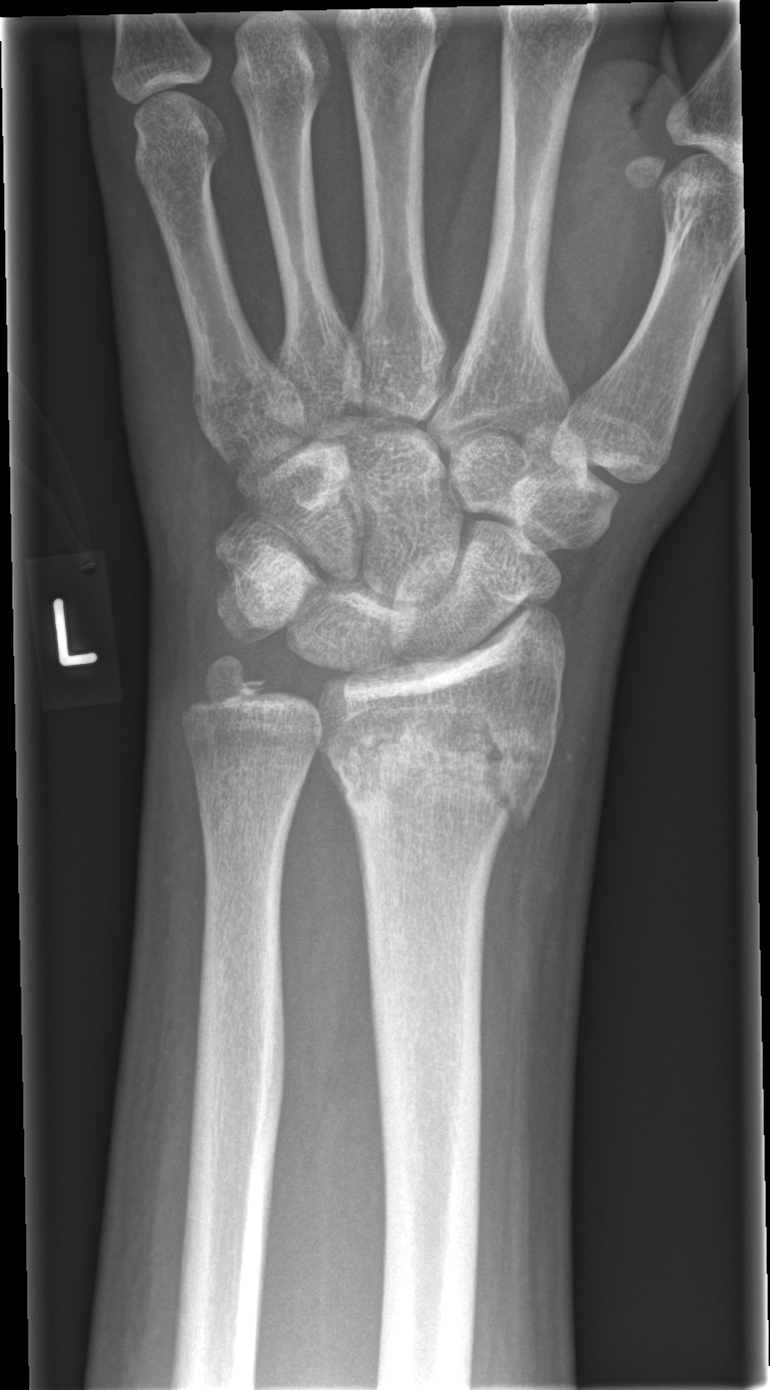
Frontal | left wrist radiograph | 18y M | subsequent exam | 770 by 1390 pixels:
* AO code 23r-M/3.1; 23u-E/7.
* Fracture: <325,712>-<554,837>; <176,645>-<278,726>.